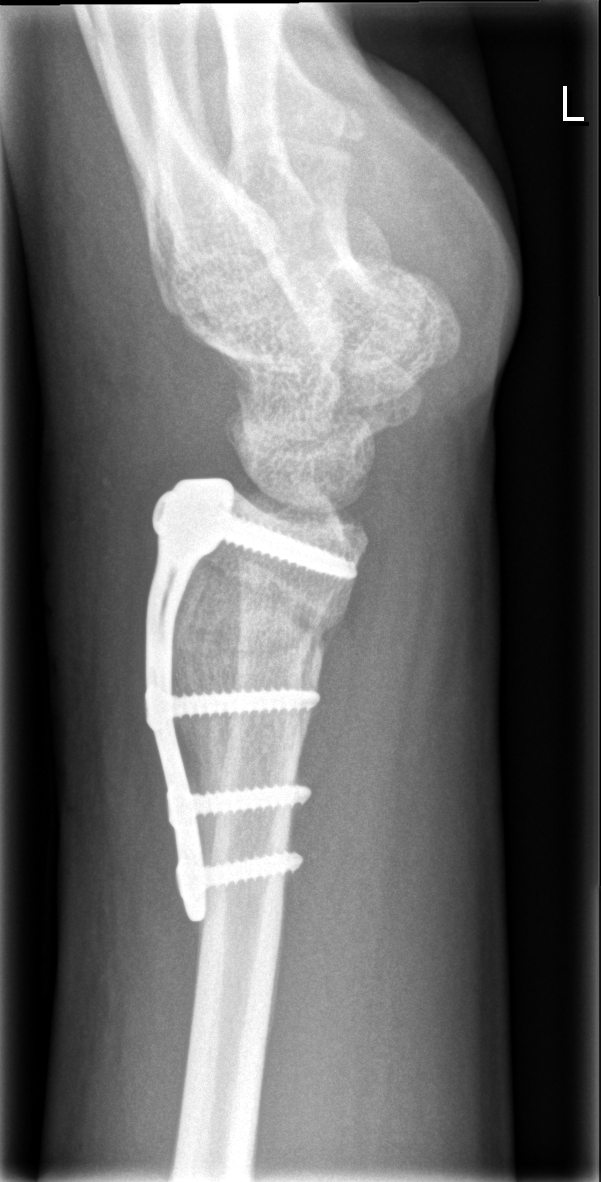 Lat; left wrist X-ray; 14.3-year-old boy; follow-up; detector: Siemens:
fracture: 180 557 351 684
metal: 1 @ 141 473 362 927
AO classification: 23r-M/3.1; 23u-E/7